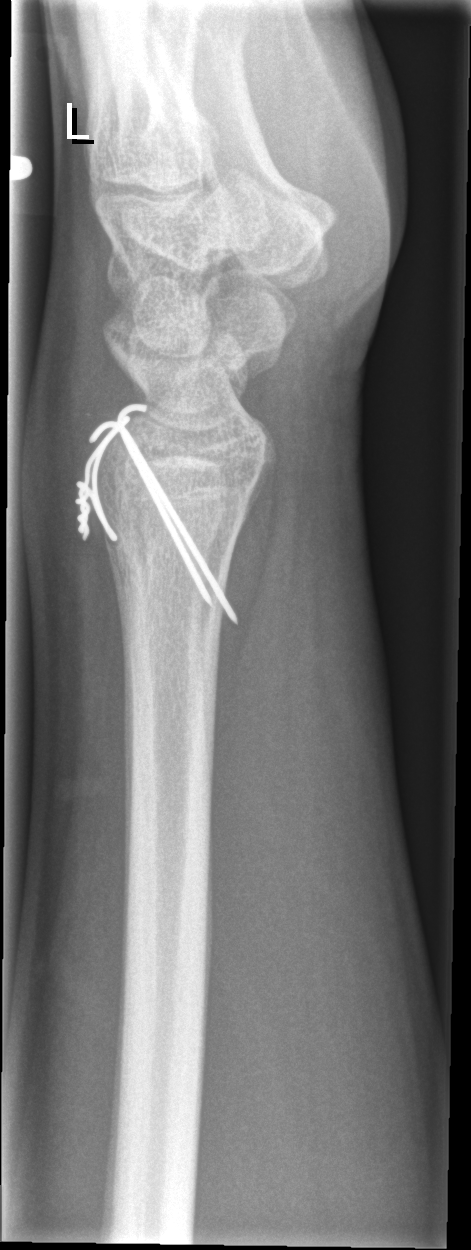 Left plain radiograph of the wrist; lat projection; follow-up; acquired on Siemens
Coordinates are [x1, y1, x2, y2] in image pixels. AO/OTA classification: 23r-M/2.1; 23u-E/7. One bone fracture at [x1=79, y1=431, x2=264, y2=595]. Metallic hardware — [x1=74, y1=402, x2=240, y2=626].